Lateral projection, left wrist plain radiograph of the wrist, pediatric patient (girl, age 8.9), imaged through cast, 684 x 1213 px:
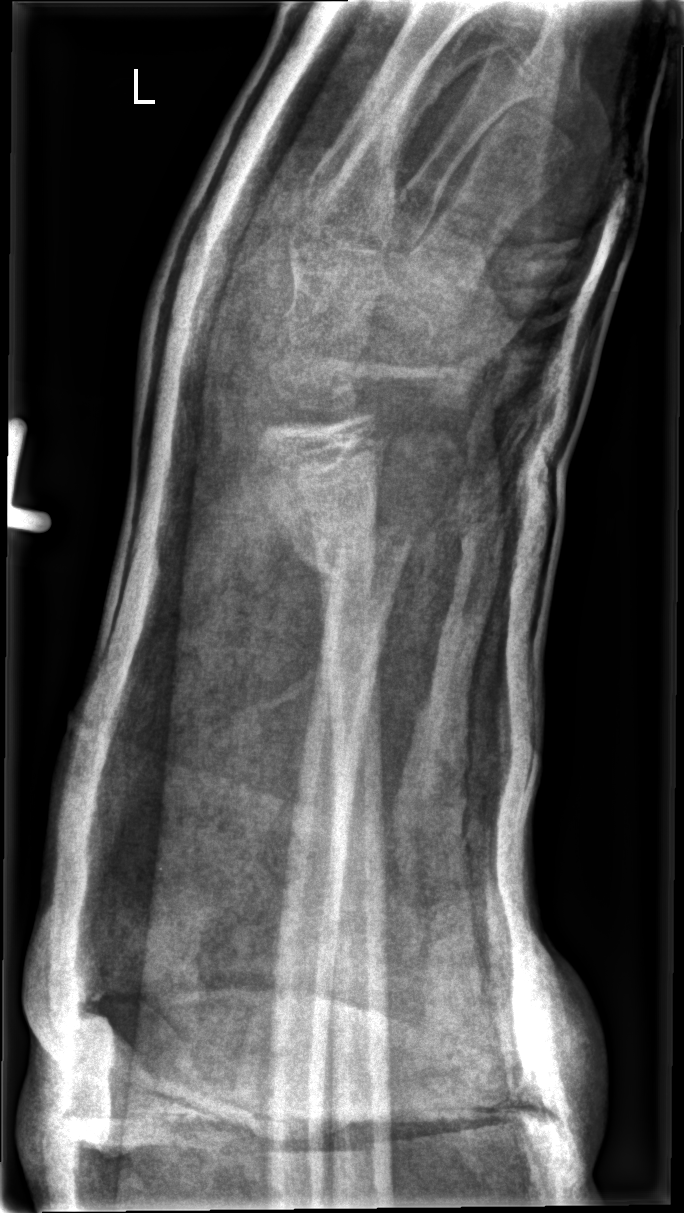

AO/OTA: 23r-M/3.1; 23u-M/2.1; 23u-E/7
Fx: 1 @ bbox(290, 519, 416, 585)